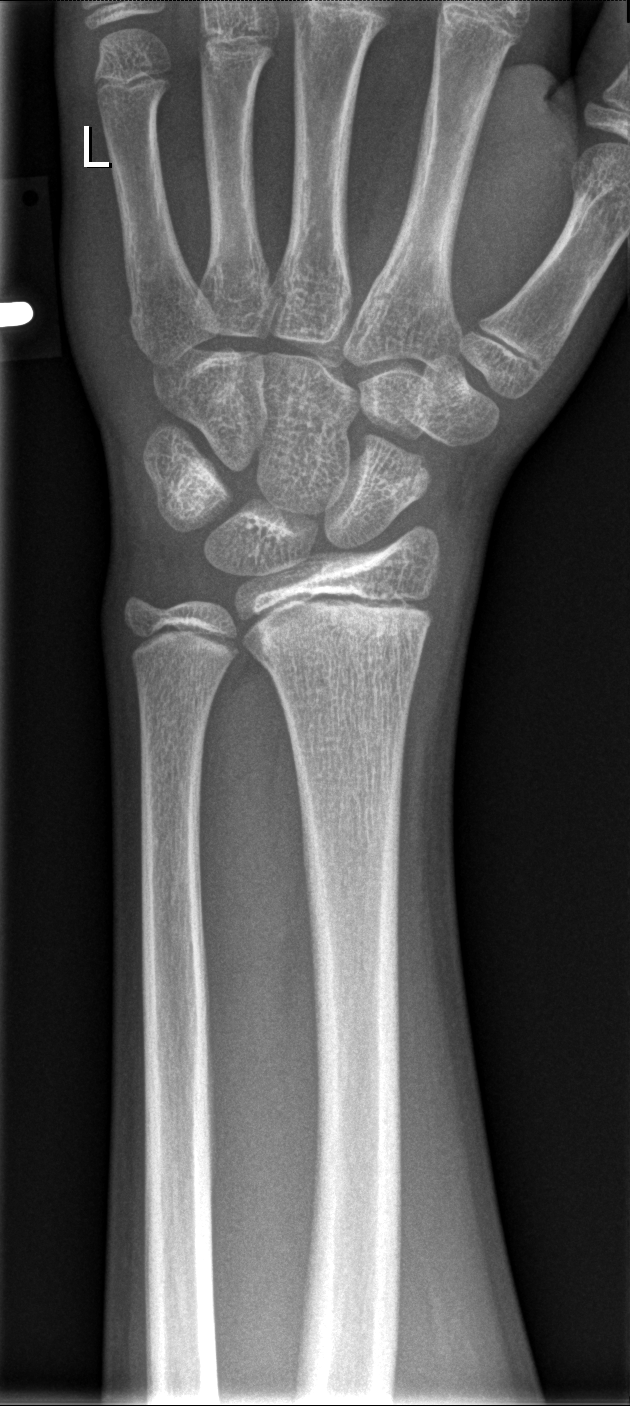

AP projection | left pediatric wrist radiograph | boy, 11.9 yo —
Boxes as x1,y1,x2,y2 (top-left / bottom-right, pixel units).
One fracture at [250, 635, 425, 686].